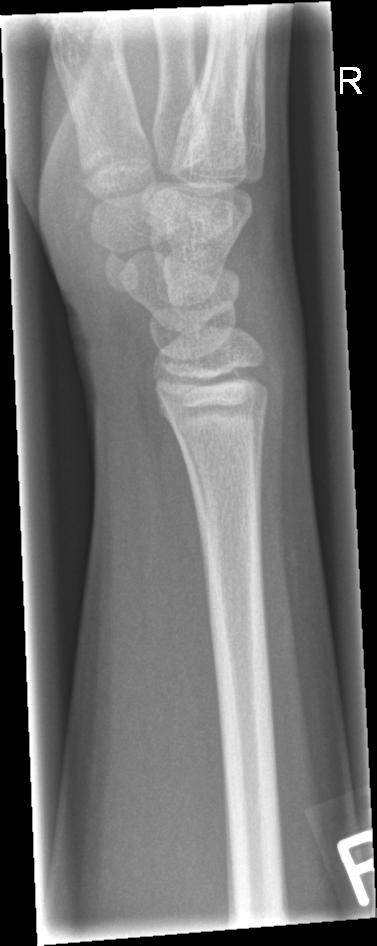

Rt wrist plain film · 9.8y F · initial study · findings marked uncertain by the reading radiologist
No Fx annotated.